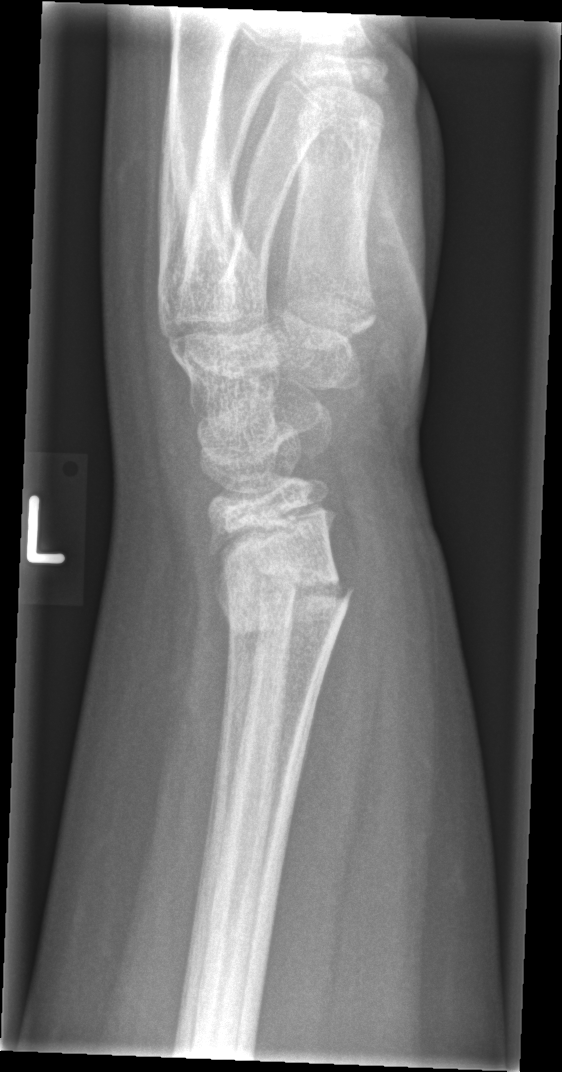 Left wrist plain radiograph of the wrist; lat; 10.3y F; 80.9 mm image width.
(boxes as x1,y1,x2,y2 (top-left / bottom-right, pixel units))
fracture: 1 @ [213, 564, 359, 641]